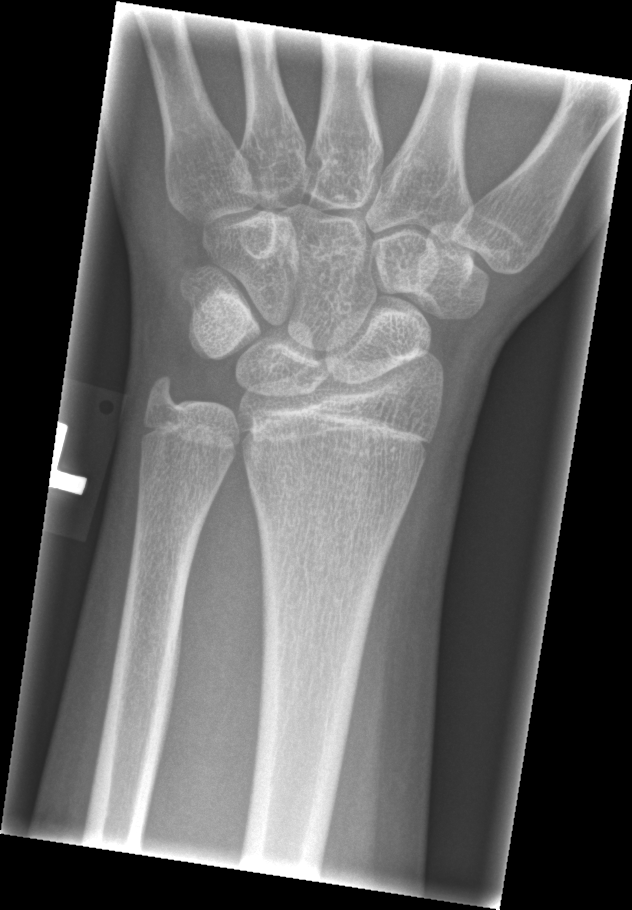 AP view · left wrist plain film · age 14.5 y, girl · presentation radiograph · 91.0 mm image width · 632 by 910 pixels
• No Fx annotated.